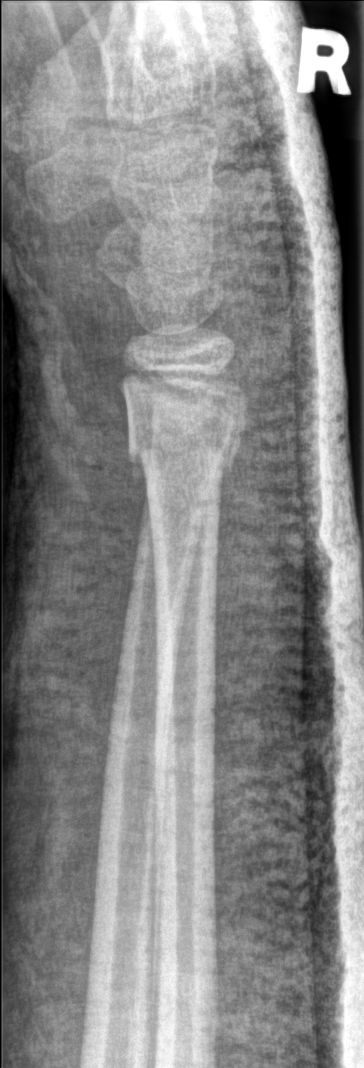 Lateral view · right pediatric wrist radiograph · male, 11 yo · subsequent exam · detector: Siemens · 364x1068:
Fx = <124,394>-<252,488>